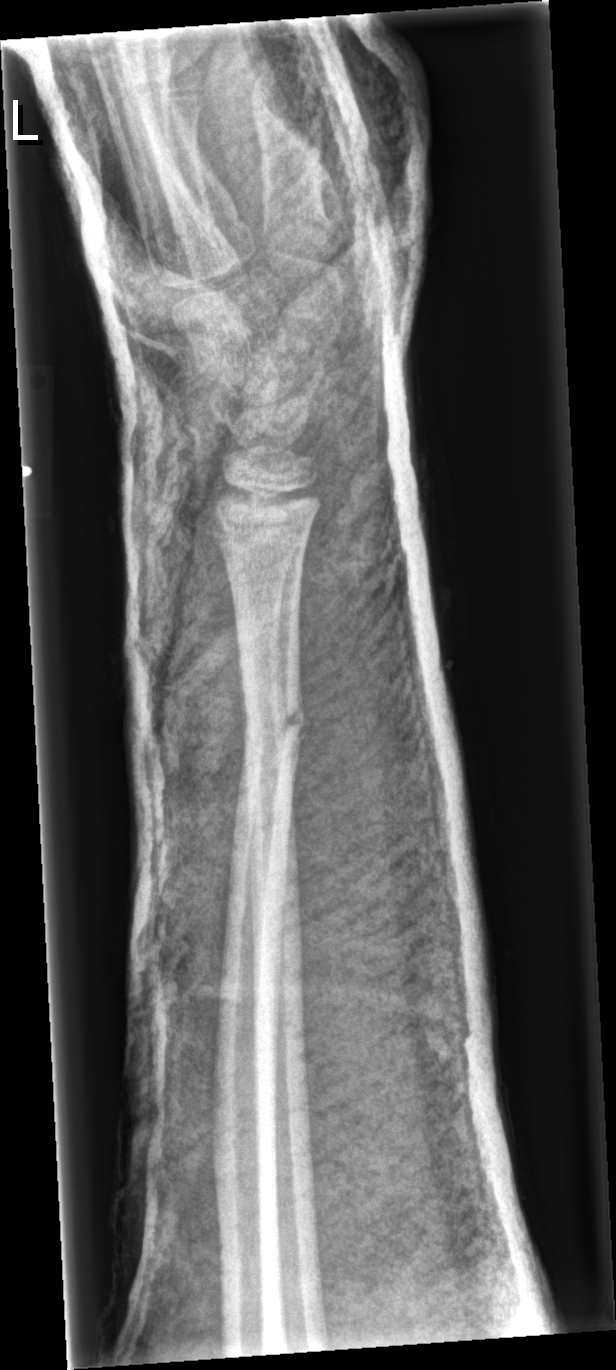 Lt plain radiograph of the wrist, lat view, follow-up.
(boxes as x1,y1,x2,y2 (top-left / bottom-right, pixel units))
AO/OTA = 22r-D/2.1
fracture = 238,692,311,760